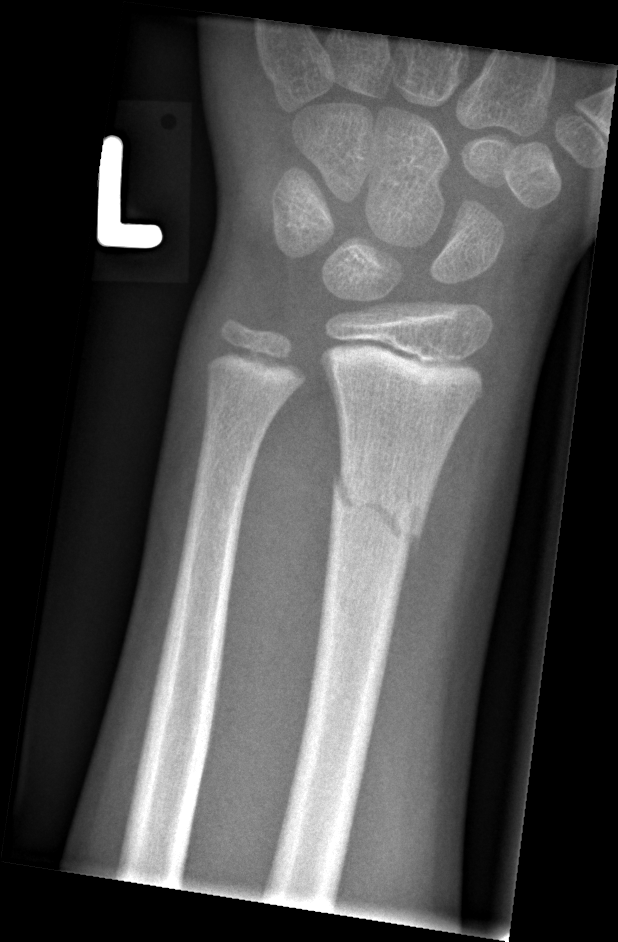
L wrist XR; PA view; presentation radiograph:
Fracture classified AO/OTA 23r-M/3.1. Fracture — [328, 464, 428, 558].